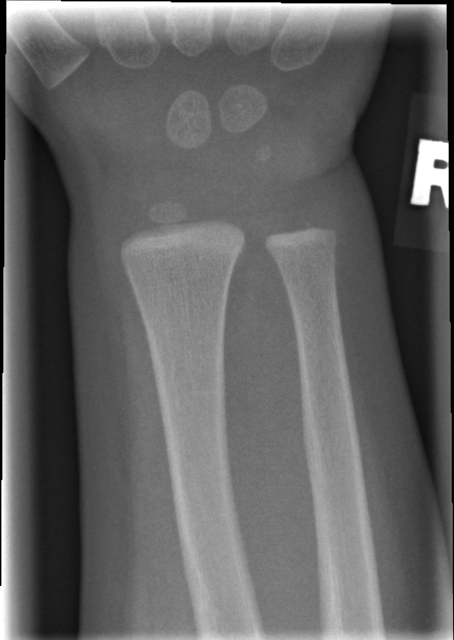 Posteroanterior view | Rt wrist radiograph —
Fracture: none labeled.